L wrist radiograph; PA; 8y M; initial study; 585x840

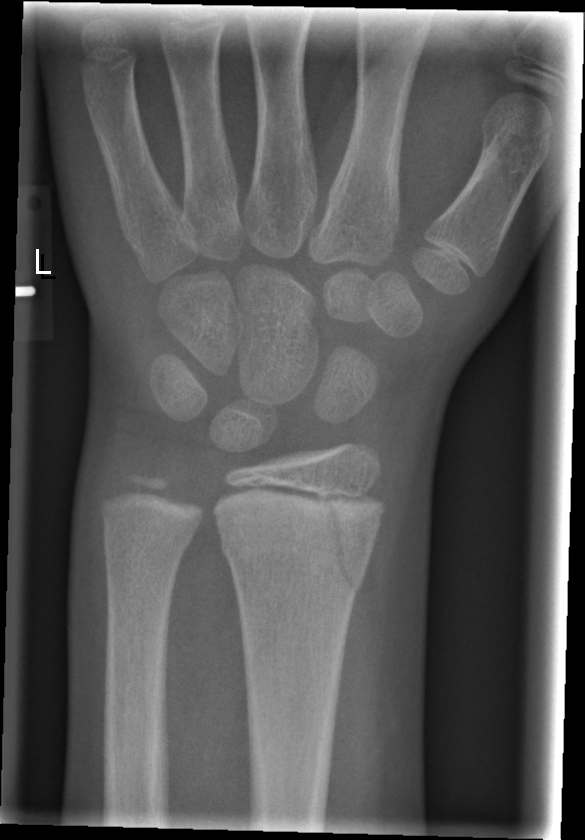 One Fx at [x1=302, y1=486, x2=388, y2=599].
AO code 23r-M/3.1.